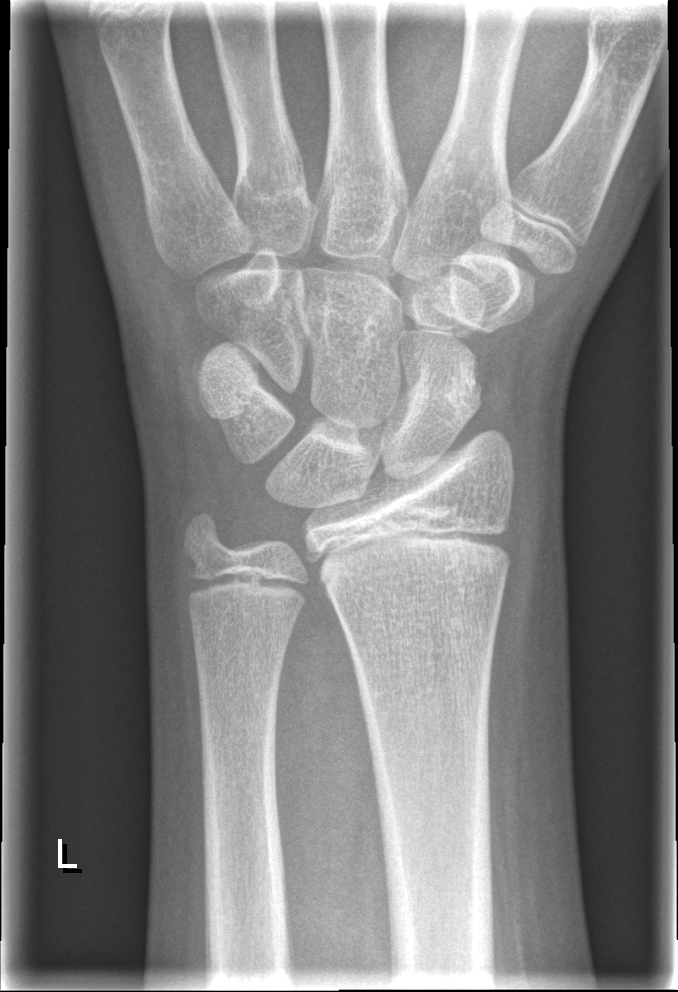

Left wrist radiograph; PA view; male, 11.4 yo; Siemens:
- Fx: none.